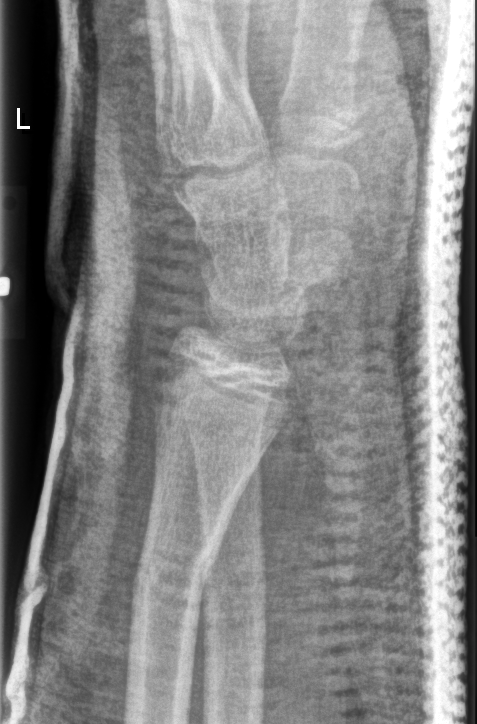 L plain radiograph of the wrist · lat projection · 10.4y F · in cast · image 68.7 mm wide · 477 x 724 px.
Boxes as x1,y1,x2,y2 (top-left / bottom-right, pixel units). AO code 23r-M/2.1; 23u-E/7. Fx — 134 537 220 612.